AP projection · Lt wrist radiograph · in cast · image 92.0 mm wide. 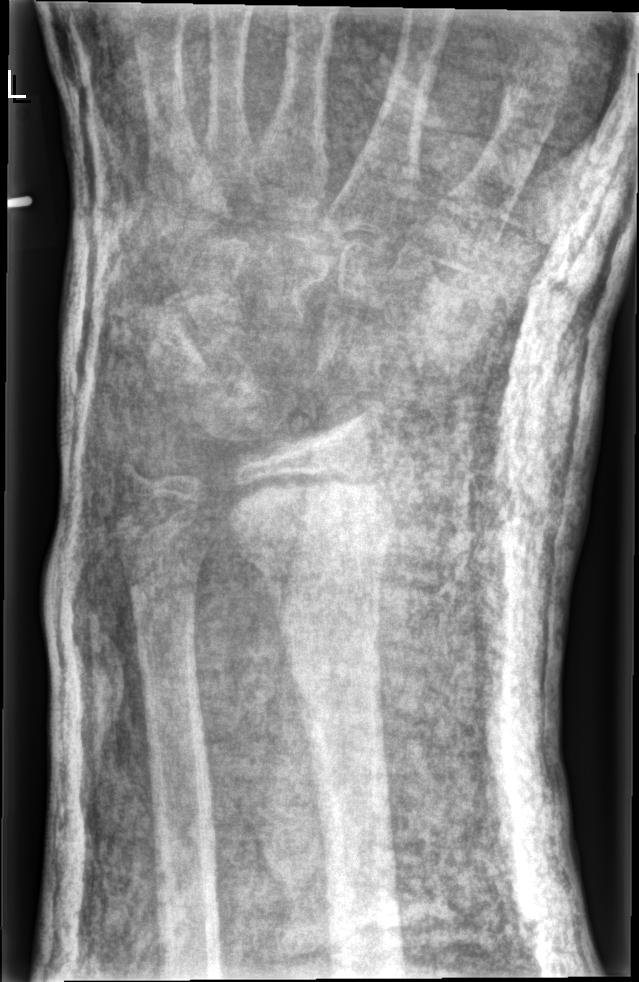

Findings: Bone fracture identified at 233,509,401,584. AO/OTA classification: 23-M/2.1.